Right wrist plain film | lat | boy, 12.4 yo | presentation radiograph | acquired on Siemens 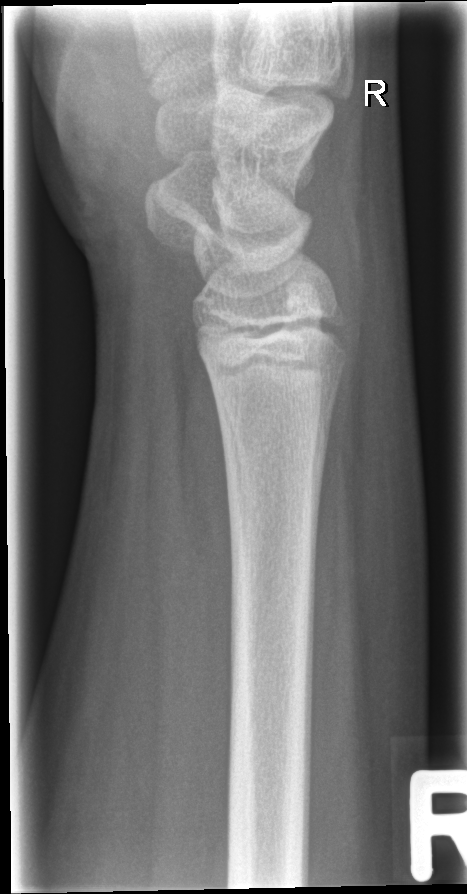 {"fracture": "none labeled"}